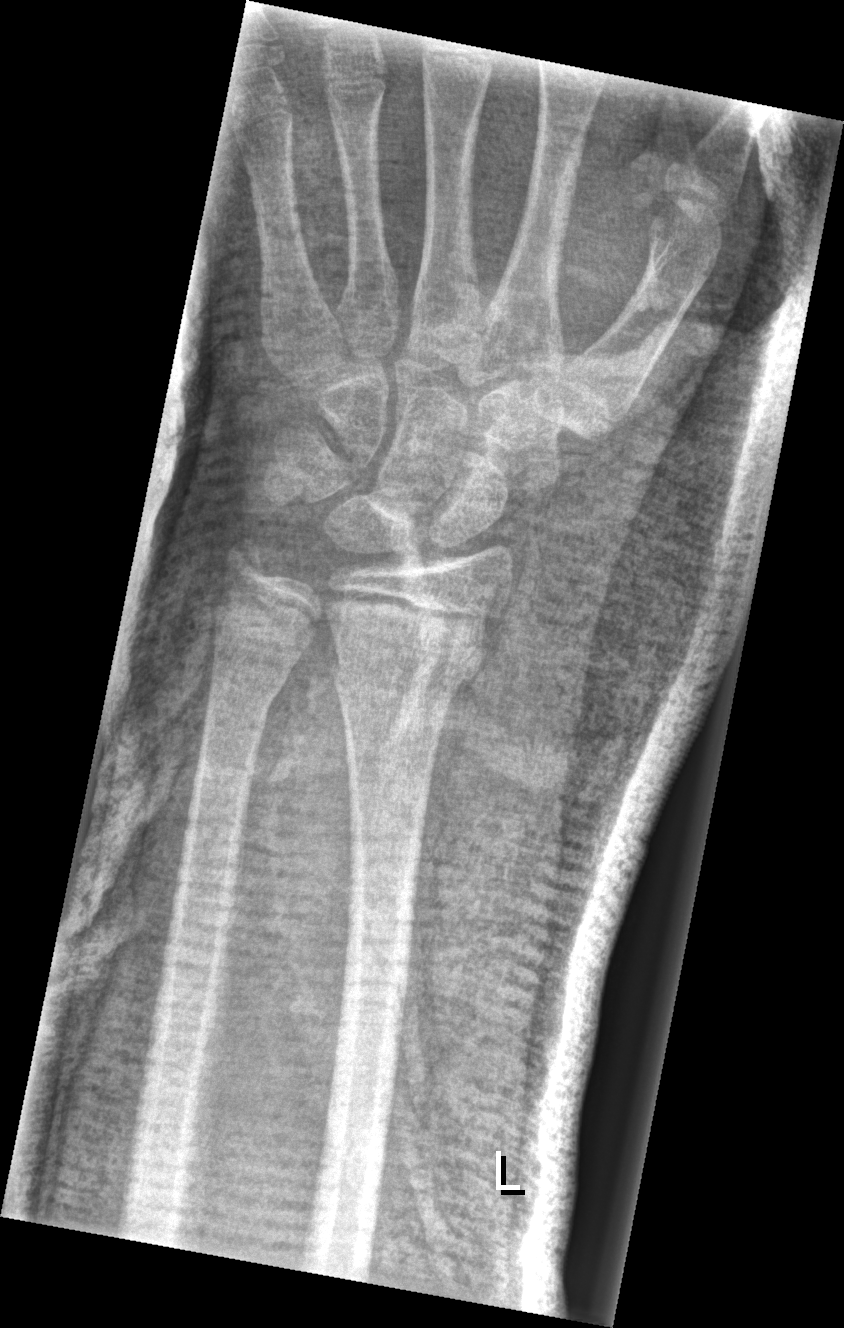
PA/AP view · Lt plain radiograph of the wrist · follow-up
(coordinates are [x1, y1, x2, y2] in image pixels)
Q: Any fracture seen?
A: Bone fracture identified at 336 627 487 706
  208 657 295 714
  218 530 267 583